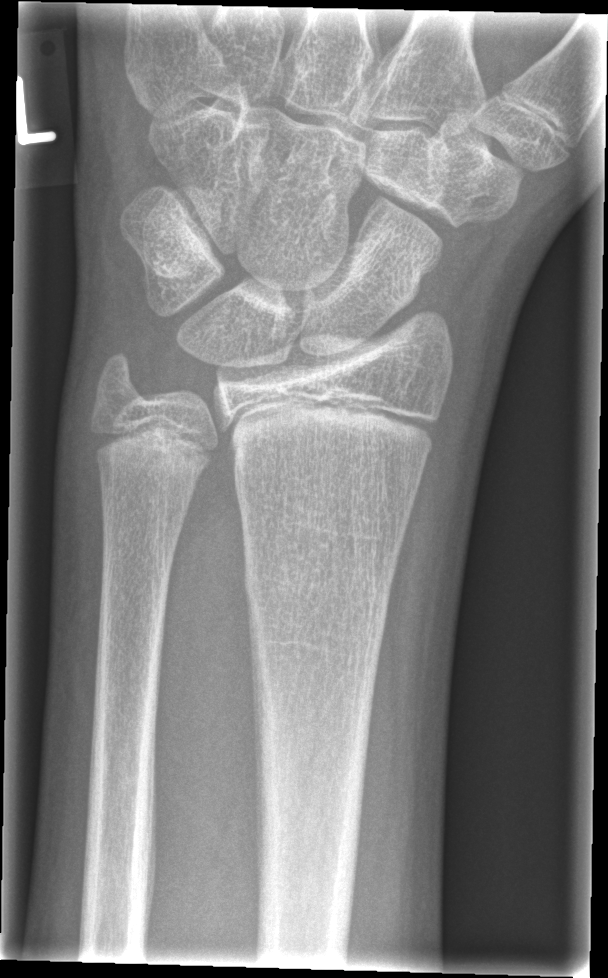 Posteroanterior projection | left wrist pediatric wrist radiograph | age 14.3 y, boy | image size 608x978.
(bounding boxes in image-pixel xyxy)
Q: AO code?
A: AO/OTA classification: 23r-M/2.1
Q: Fracture present?
A: Bone fracture — [x1=237, y1=548, x2=399, y2=623]